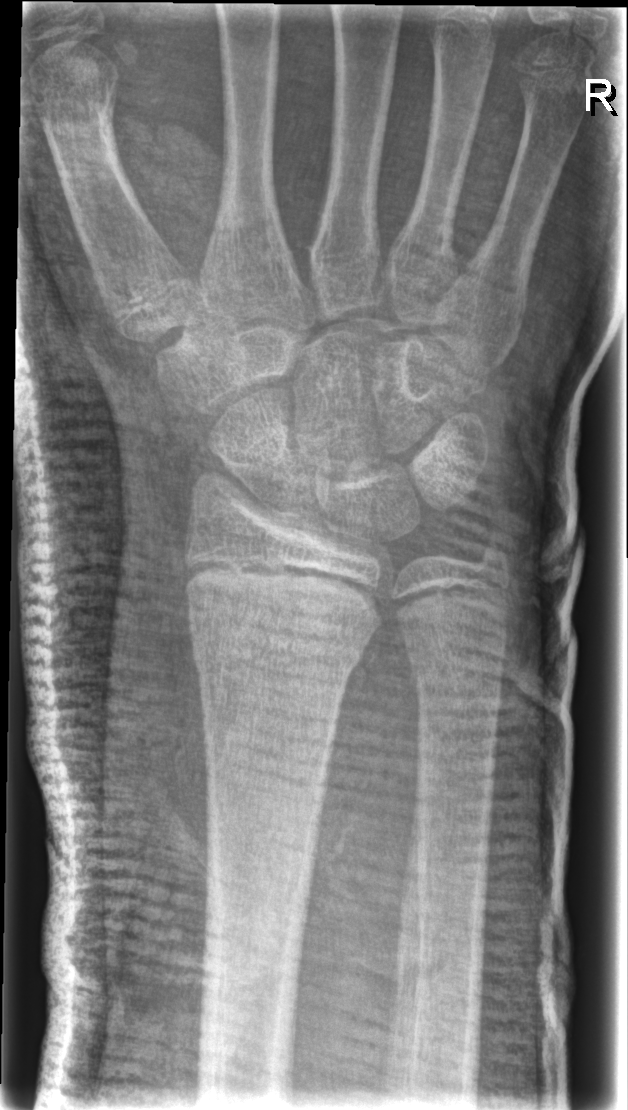
Posteroanterior projection, right wrist plain radiograph of the wrist, girl, 12.4 yo, follow-up:
Fx = (186, 608, 368, 685)